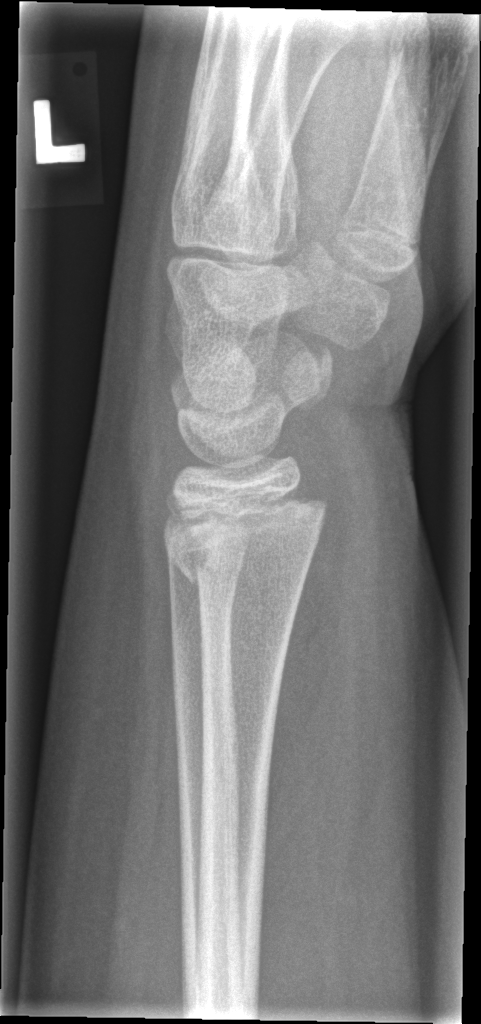 Lateral; left wrist XR; index exam; 481 x 1024 px —
fracture = 1 @ 161 481 333 600
pronator quadratus fat-pad sign = 1 @ 255 463 365 926